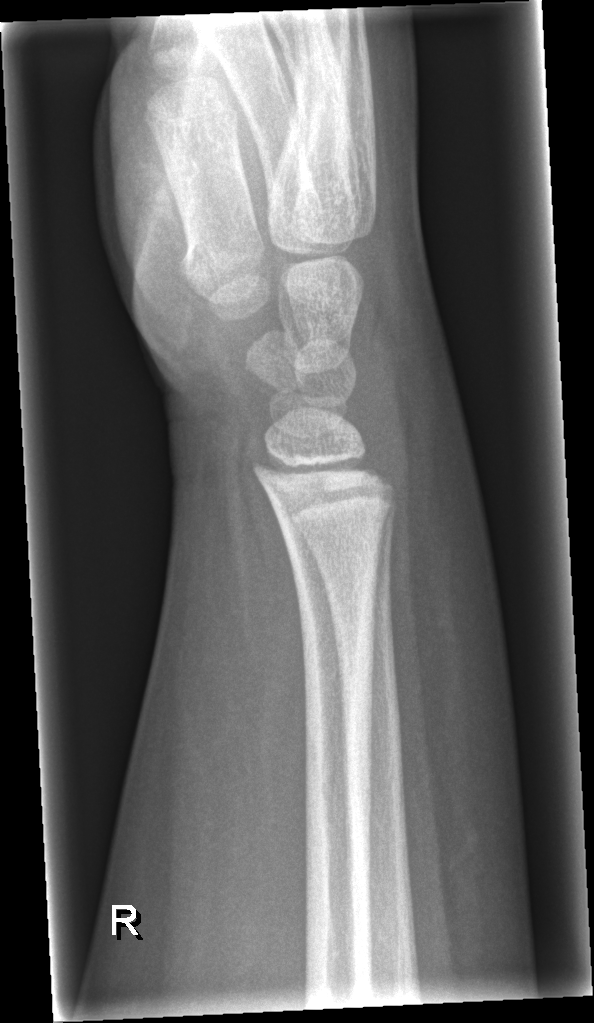

Right wrist X-ray, lateral.
• Fracture classified AO/OTA 23r-M/2.1.
• Fracture — <272,471>-<399,555>.